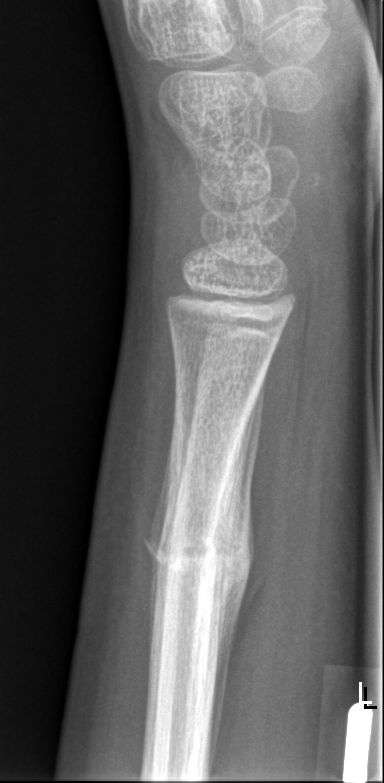
Lateral view · L plain radiograph of the wrist · 8.5-year-old boy · follow-up study · Siemens.
Periosteal reaction identified at <205,377>-<268,776>; <146,447>-<172,704>.
Reduced bone mineral density.
Fracture identified at <154,521>-<242,592>.
Fracture classified AO/OTA 22r-D/4.1.